Lateral view | left wrist X-ray | image 46.5 mm wide:

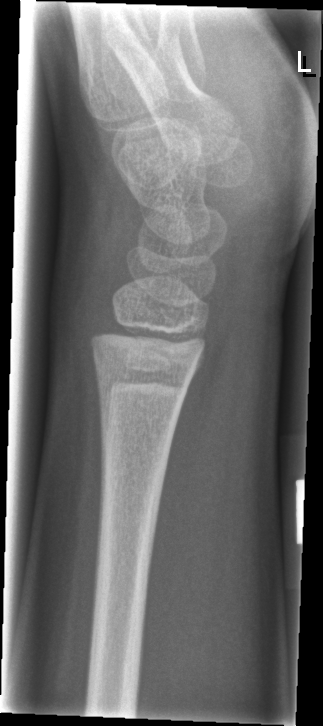

Findings: No fracture bounding box.